AP view; left wrist X-ray; pediatric patient (male, age 8.9); in cast.
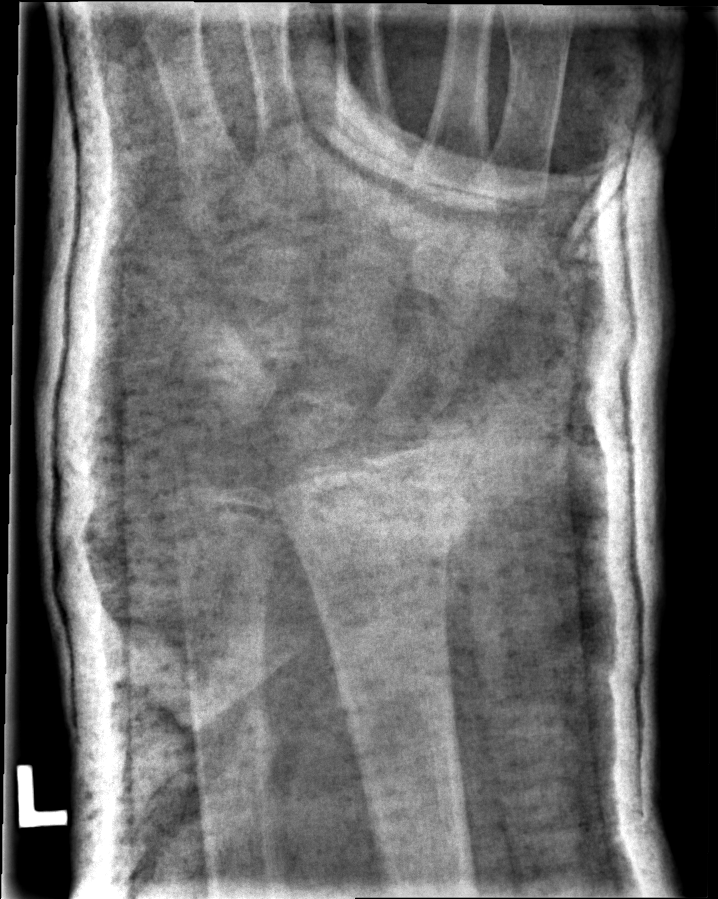 Q: Any fracture seen?
A: One bone fracture at [280, 470, 480, 573]
Q: What is the AO/OTA classification?
A: Fracture classified AO/OTA 23r-E/2.1